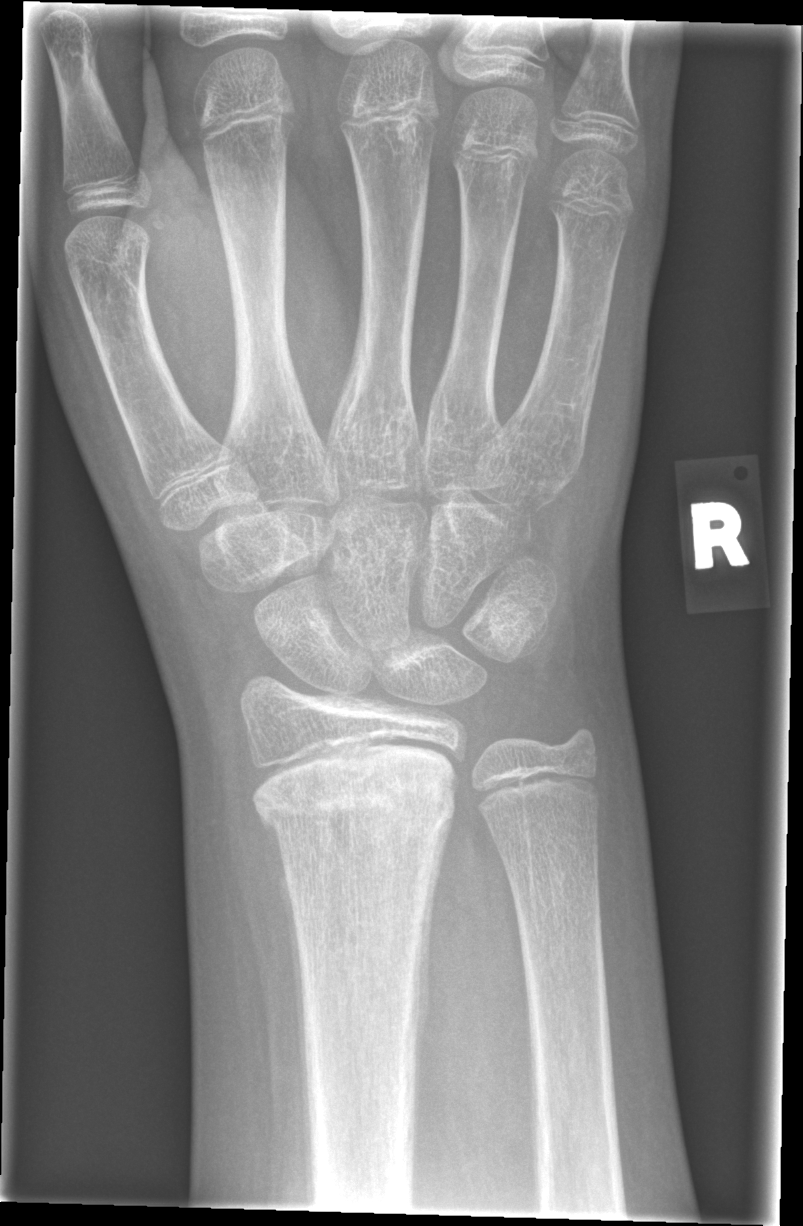

R wrist plain film; PA/AP projection.
One Fx at 251 755 459 856. Periosteal thickening: 412 820 457 1070.